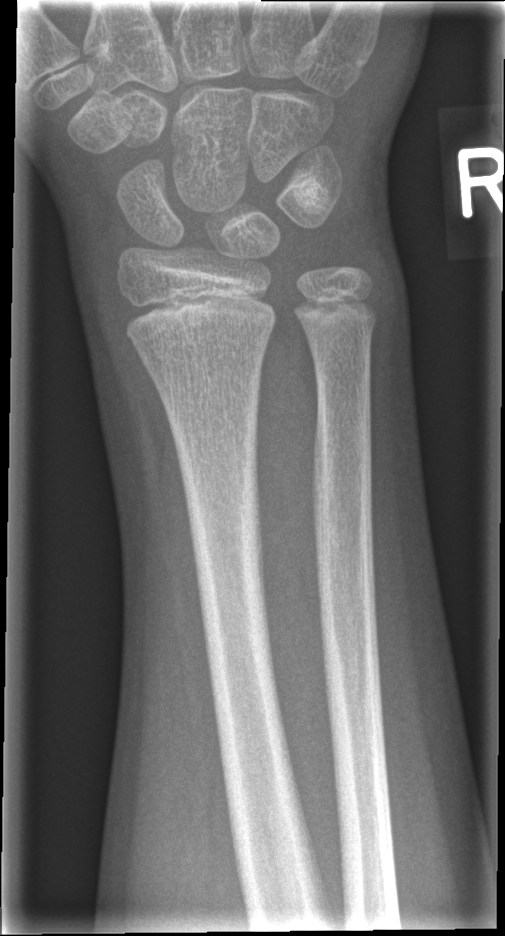
PA/AP | right wrist X-ray | initial study | detector: Siemens:
Fracture = none labeled